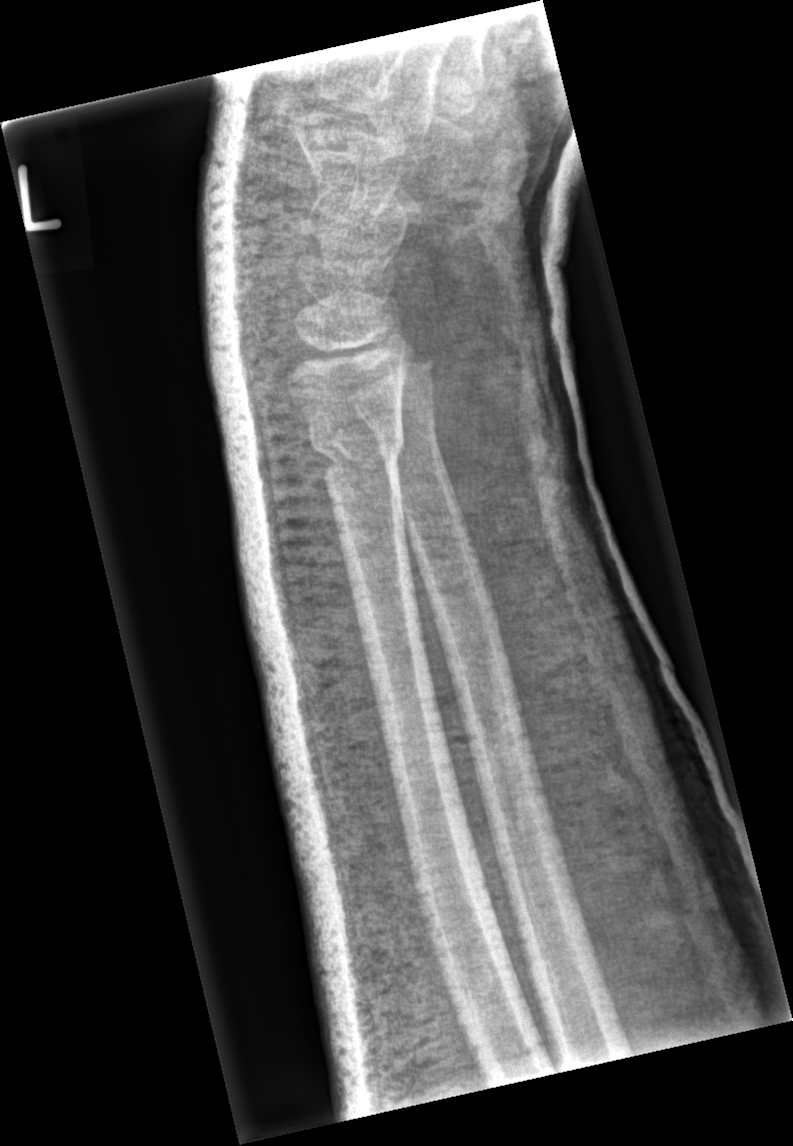

Lat view · L wrist XR · age 7.9 y, girl · follow-up · cast present · Siemens:
Pixel coordinates, top-left origin, xyxy. Fx — [x1=302, y1=409, x2=408, y2=489], [x1=366, y1=405, x2=441, y2=460]. AO code 23r-M/3.1; 23u-M/2.1.